PA/AP view; Lt pediatric wrist radiograph; 7.8-year-old boy; presentation radiograph
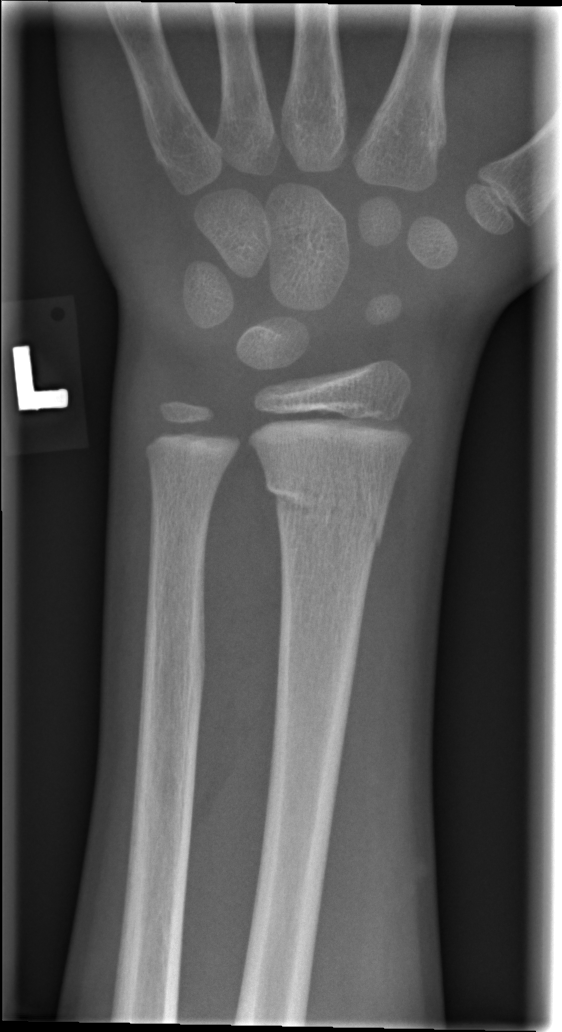

Boxes as x1,y1,x2,y2 (top-left / bottom-right, pixel units).
One bone fracture at (262, 471, 389, 552).
Fracture classified AO/OTA 23r-M/3.1.